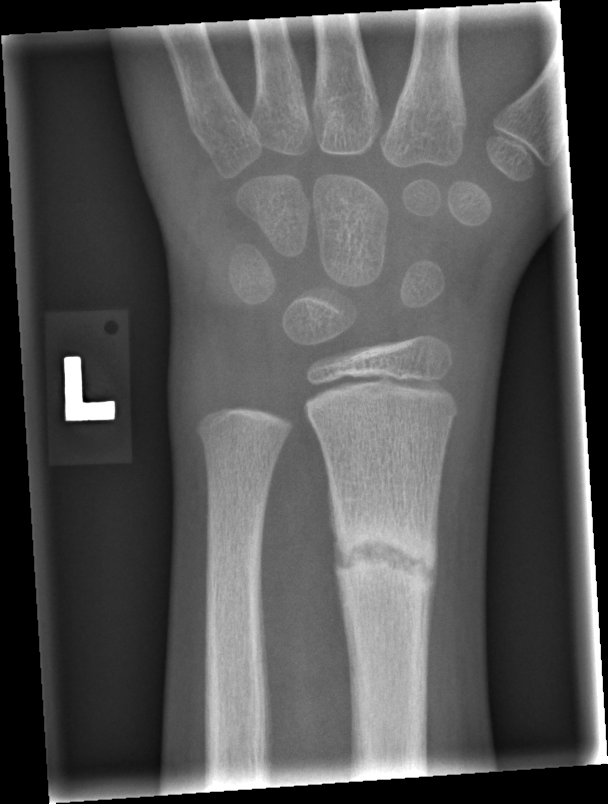
Lt pediatric wrist radiograph; PA; boy, 9 yo; 608x804.
Boxes as x1,y1,x2,y2 (top-left / bottom-right, pixel units).
Fx: [x1=327, y1=511, x2=442, y2=603].